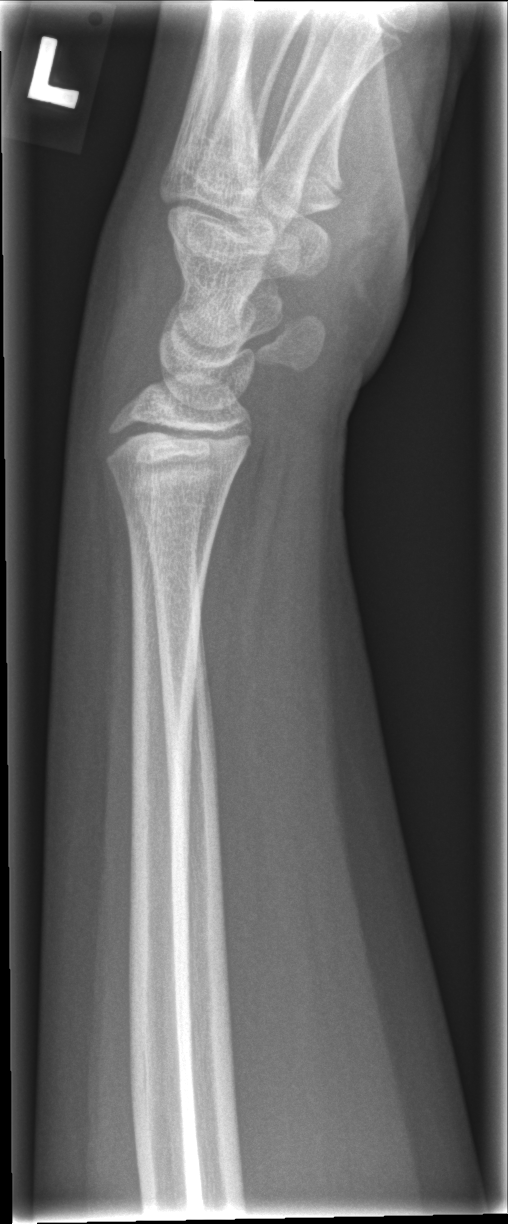
Left wrist plain film; lat view; pediatric patient (girl, age 11.2); image size 508x1224 —
bone fracture: none labeled